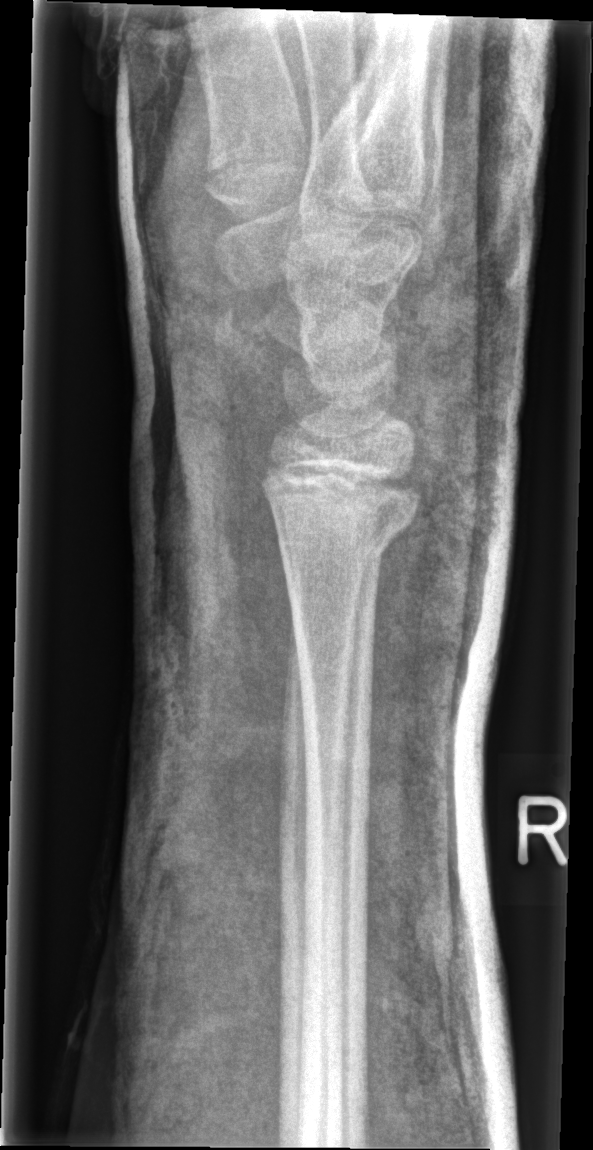

Lat projection; Rt plain radiograph of the wrist; 11.6-year-old boy —
(pixel coordinates, top-left origin, xyxy)
Fx: bbox(264, 479, 420, 583)
AO code: 23r-M/2.1; 23u-E/7